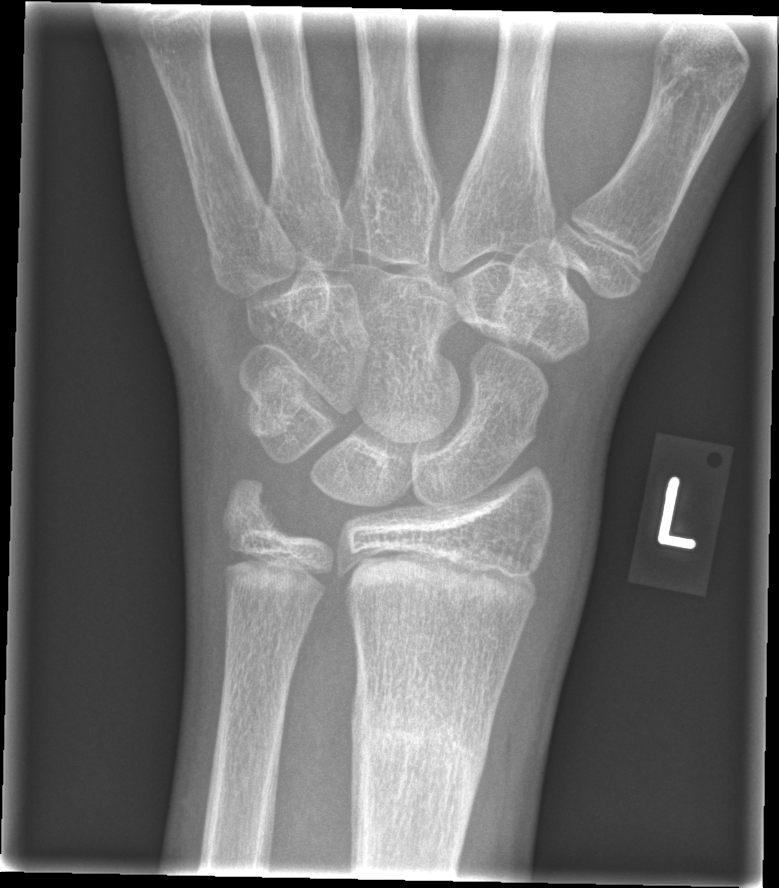
Left wrist pediatric wrist radiograph | PA/AP view | age 13.2 y, male.
(boxes as x1,y1,x2,y2 (top-left / bottom-right, pixel units))
Fx = 2 @ [346, 680, 496, 803]; [215, 474, 291, 550]
periosteal reaction = 1 @ [349, 638, 366, 874]